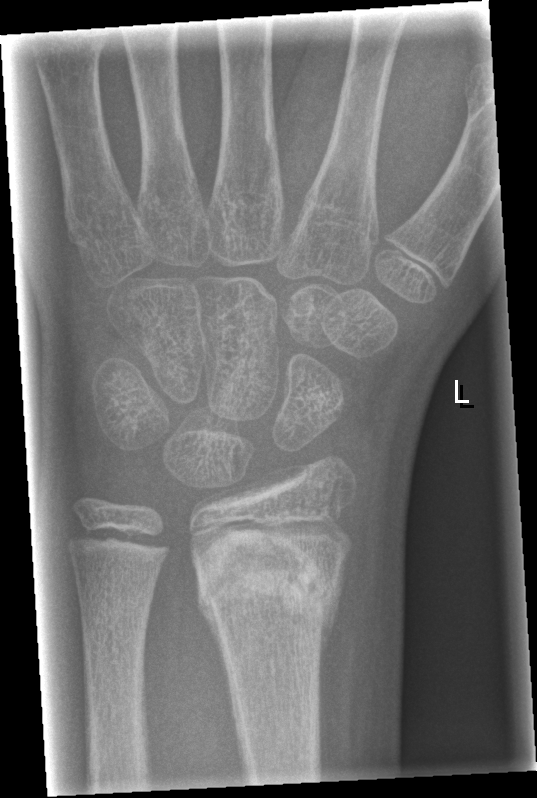

Left wrist XR; AP projection; age 9.2 y, boy —
Findings: AO/OTA classification: 23r-M/3.1; 23u-E/7. Periosteal thickening — [x1=197, y1=581, x2=231, y2=699], [x1=318, y1=552, x2=351, y2=666], [x1=194, y1=564, x2=202, y2=620]. Fx — [x1=194, y1=526, x2=347, y2=637].